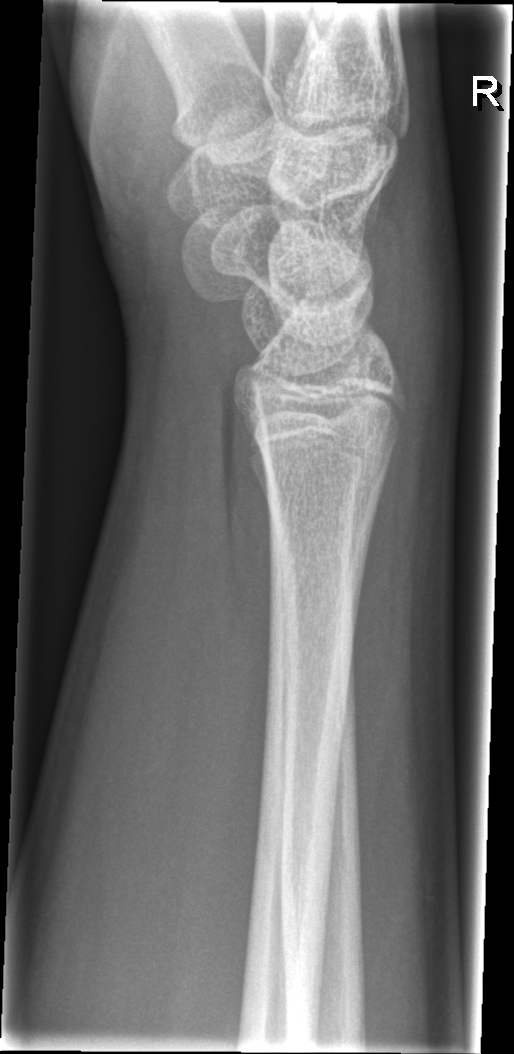
R wrist XR | lat | 514 x 1054 px —
No Fx annotated.